Left wrist pediatric wrist radiograph, lateral view:
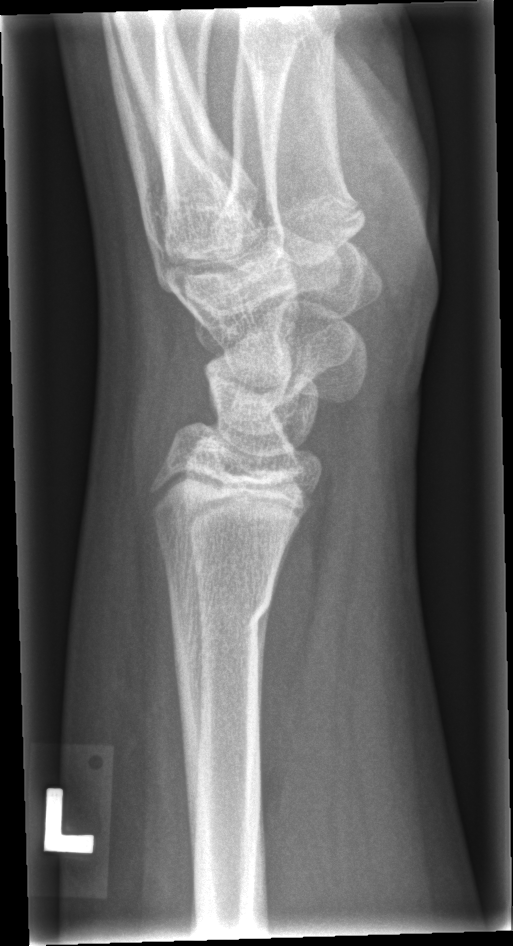 {
  "ao": "23r-M/2.1",
  "fracture": "1 @ bbox(165, 582, 276, 647)"
}